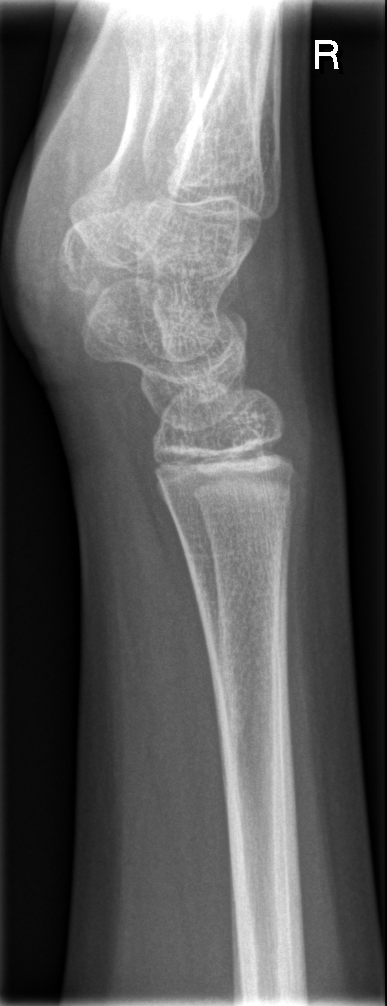
Right wrist XR | lateral projection | image 55.7 mm wide
No fracture bounding box.